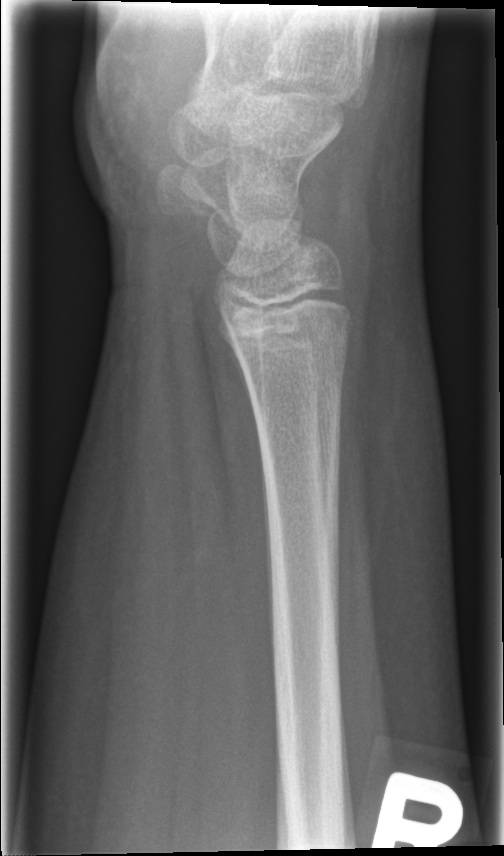
Lateral view, R wrist X-ray, age 10.5 y, girl:
Fracture: none labeled